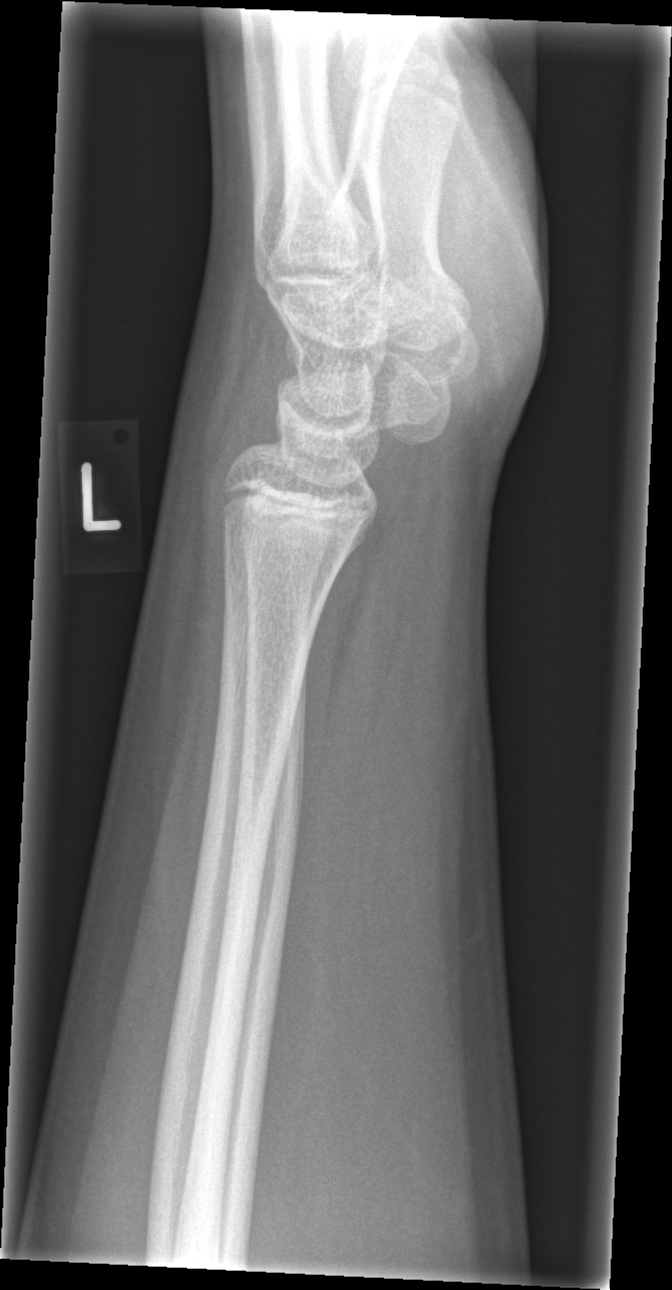
Lt wrist plain film, lat projection, female, 12.2 yo:
fracture = none labeled